L wrist XR · posteroanterior
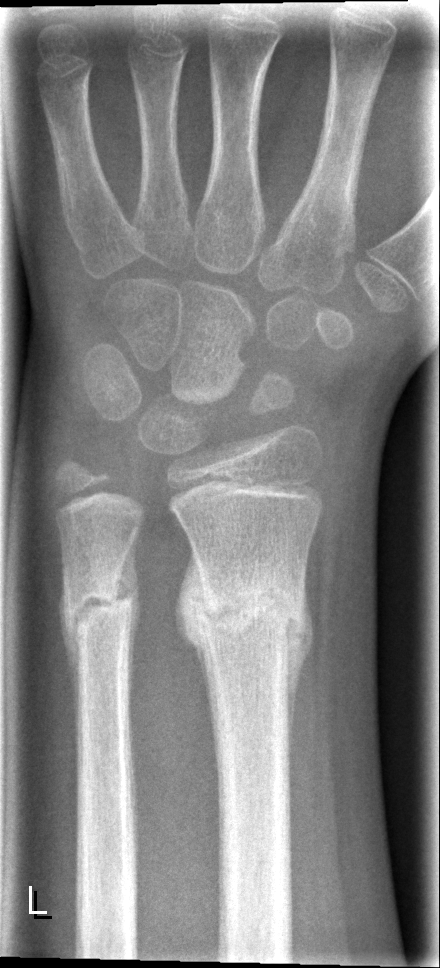 Periosteal new bone — <174,546>-<217,749>, <113,525>-<141,721>, <285,574>-<315,755>, <57,568>-<80,736>. Bone fracture: <196,580>-<307,644> <63,577>-<134,637>. Osteopenic. AO/OTA classification: 23-M/3.1.